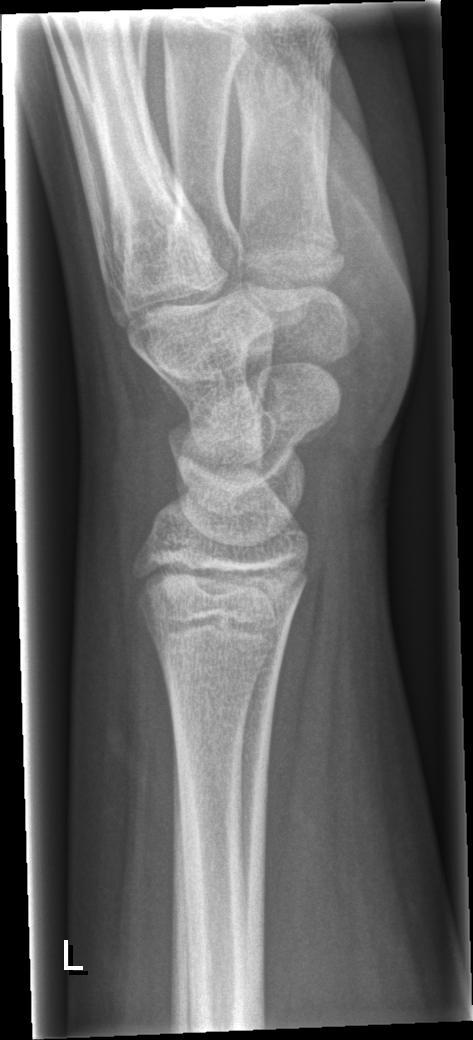

Left wrist X-ray · lat projection —
  fracture: none labeled